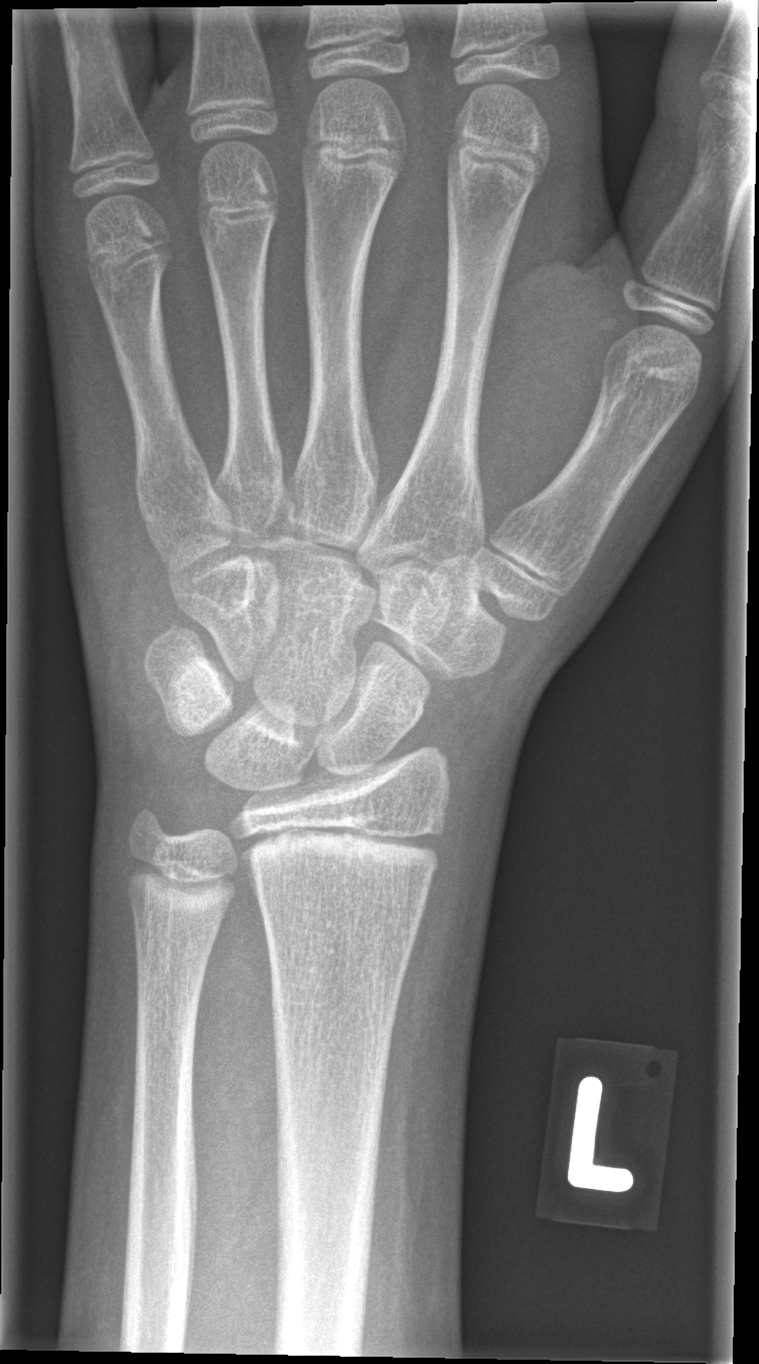

PA/AP projection; left wrist radiograph; male, 13.5 yo —
Fx: none labeled